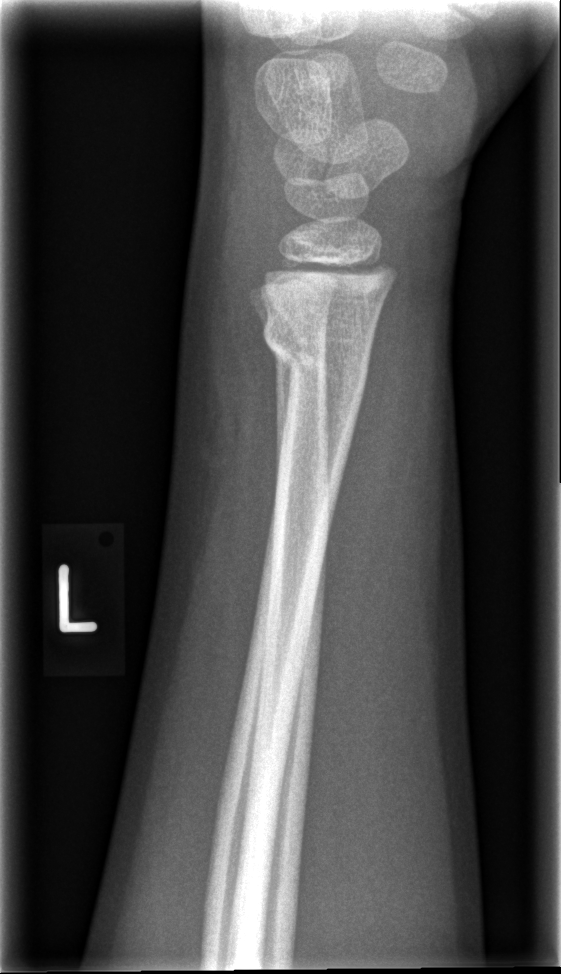
Lat view, left wrist plain film
AO/OTA = 23-M/2.1
Fx = 1 @ 261 309 369 405